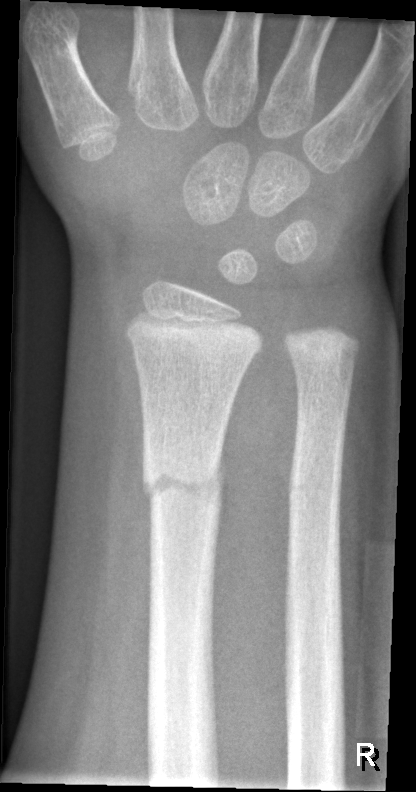
Rt pediatric wrist radiograph | posteroanterior view | age 3.9 y, girl | index exam | acquired on Siemens
AO classification: 23-M/3.1
Bone fracture: <138,449>-<229,513>; <284,463>-<344,504>